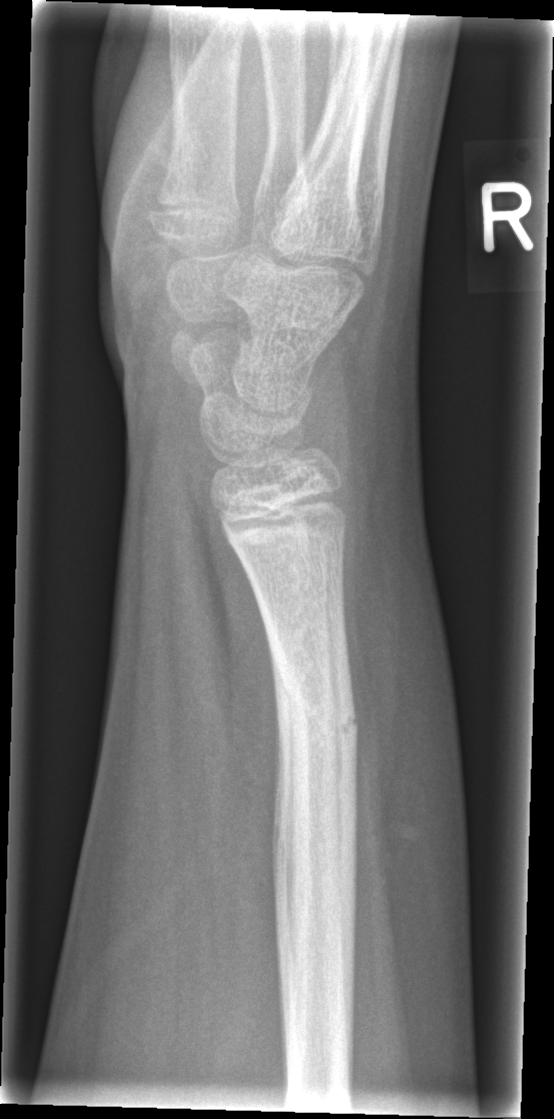

Lateral · Rt wrist plain film · 11.9y M · follow-up · detector: Siemens · 554 by 1119 pixels —
* AO code 23r-M/2.1.
* Fx — 272 655 362 753.